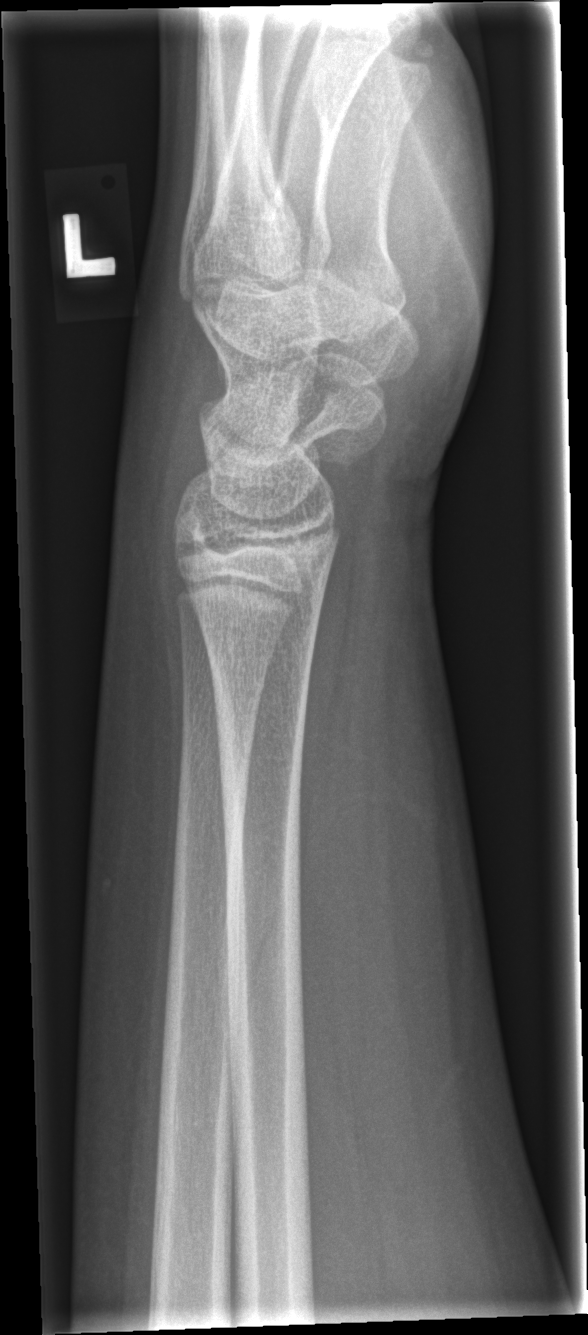

Lateral projection | Lt wrist XR | 15.1y M | 588x1335
Q: Any fracture seen?
A: Fx: none